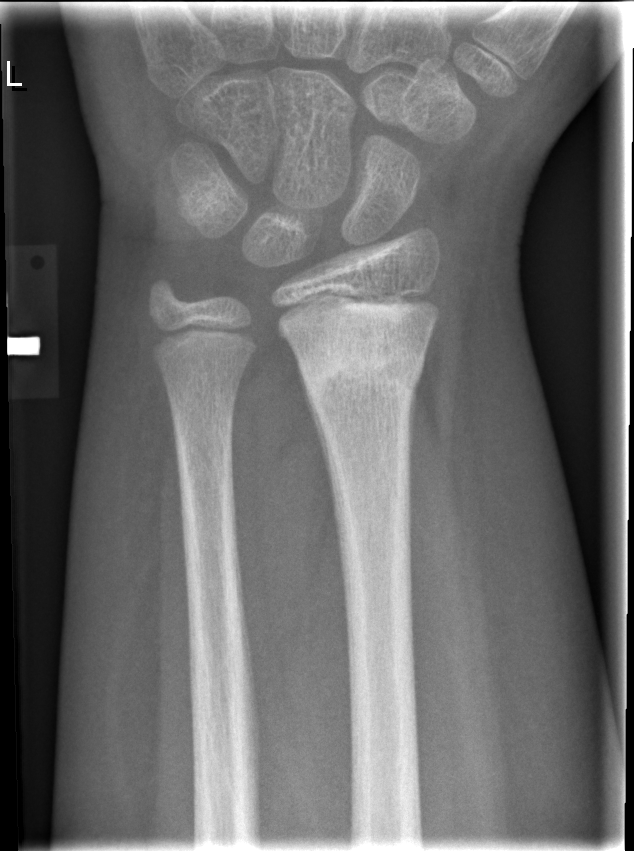

PA projection · left pediatric wrist radiograph · 8y M.
{
  "periostealreaction": "2 @ (295, 356, 335, 513); (408, 335, 431, 472)",
  "ao": "23r-M/2.1",
  "osteopenia": "present",
  "fracture": "(298, 340, 427, 403)"
}